Left wrist XR, PA/AP view, 16.1-year-old female. 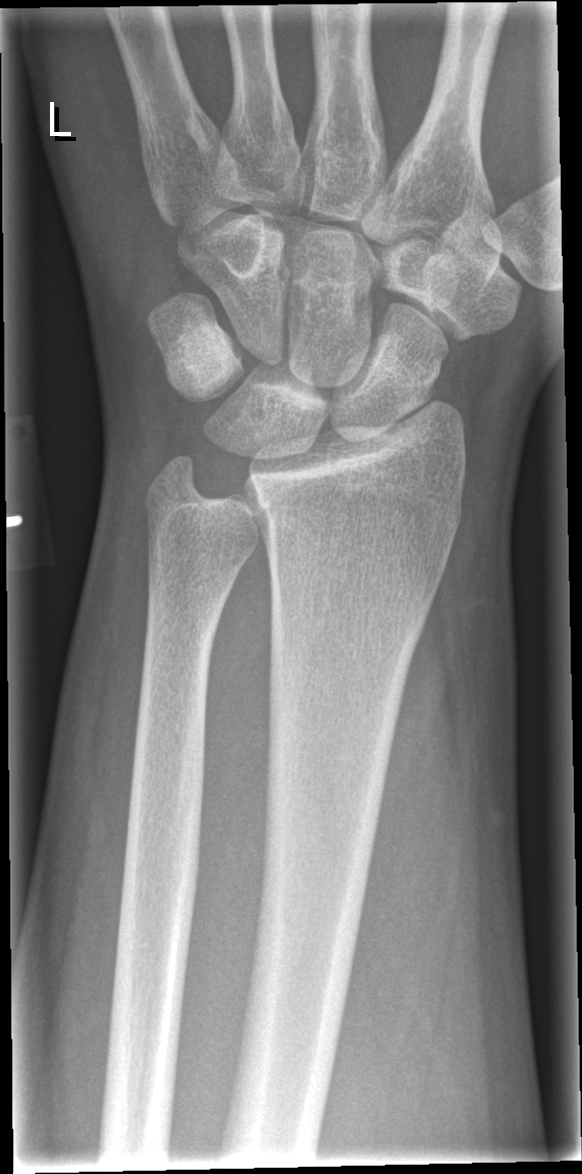
FINDINGS — No fracture labeled.